Lat view | left wrist XR | follow-up study | imaged through cast | image width 77.2 mm | 536 x 1208 px. 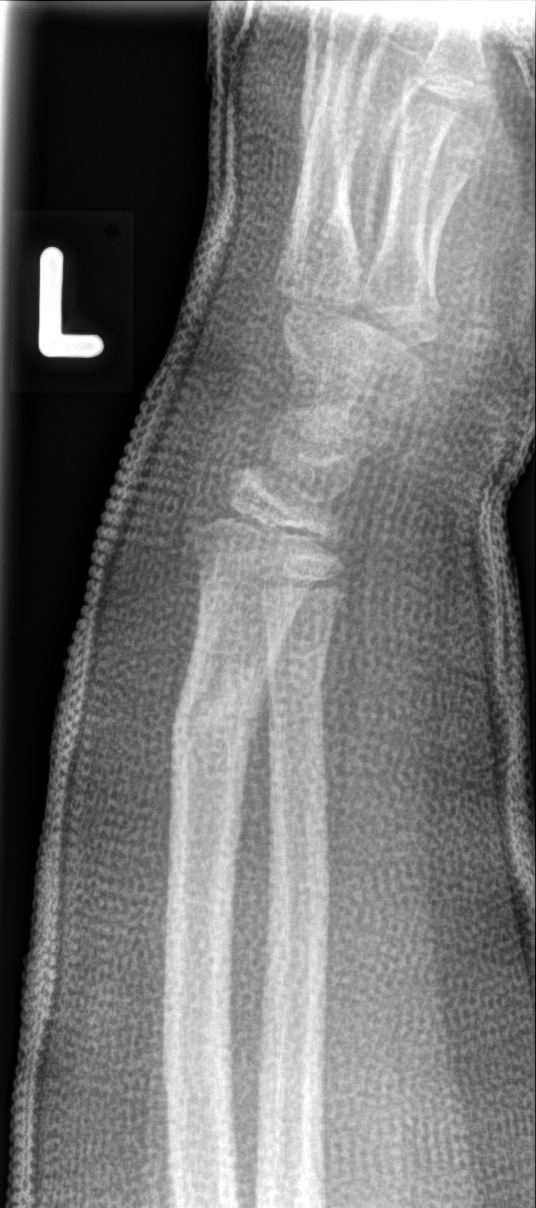
{
  "ao": "23-M/2.1",
  "fracture": "(167, 646, 281, 759) (268, 649, 330, 703)"
}